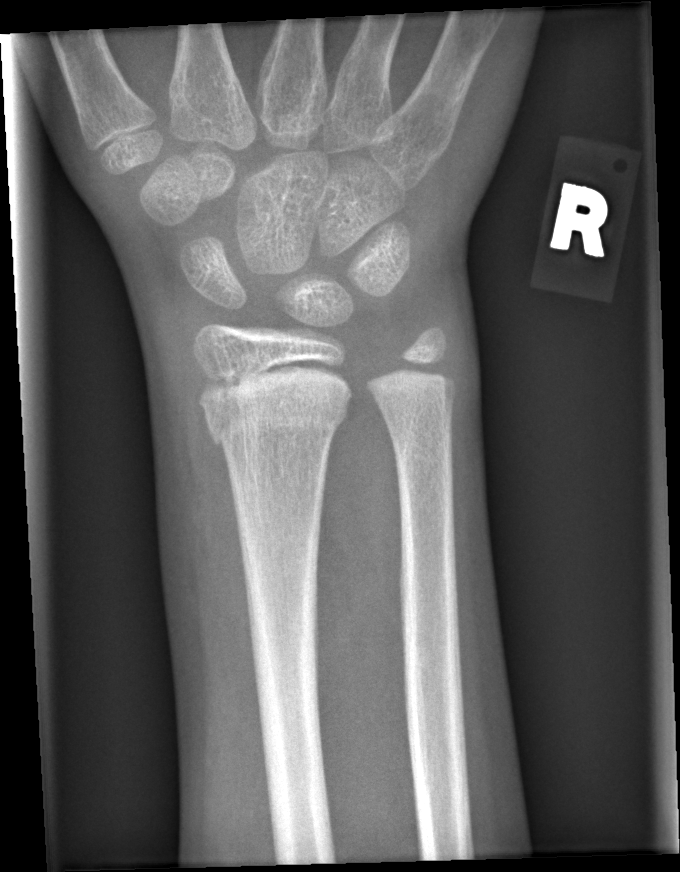

Right wrist radiograph, PA/AP projection, 9y F, 680 by 872 pixels —
FINDINGS: Fracture classified AO/OTA 23r-E/2.1. One Fx at [x1=198, y1=361, x2=351, y2=455].